Lt wrist XR · PA/AP view · 7.2-year-old boy · acquired on Siemens · image size 580x882. 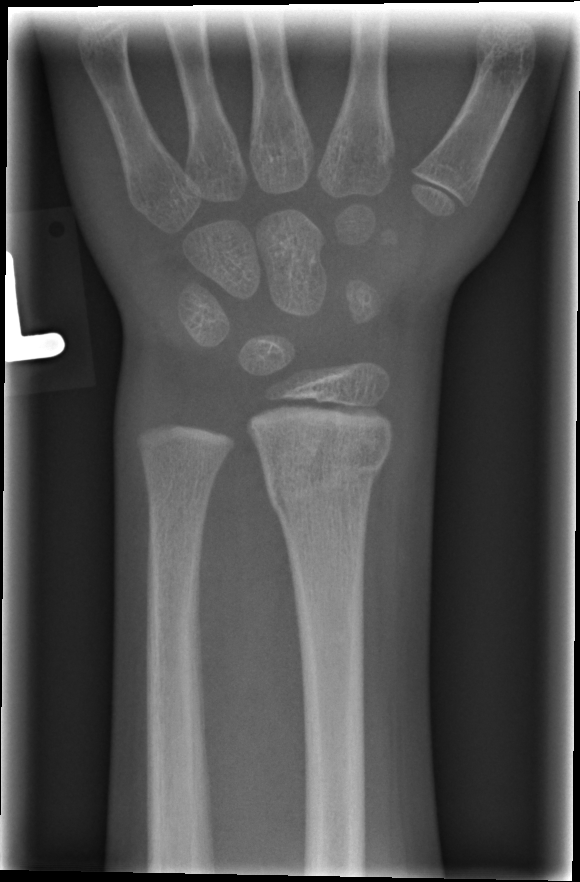
FINDINGS: One fracture at (left=250, top=424, right=394, bottom=522).